Right wrist radiograph | PA/AP projection | detector: Siemens

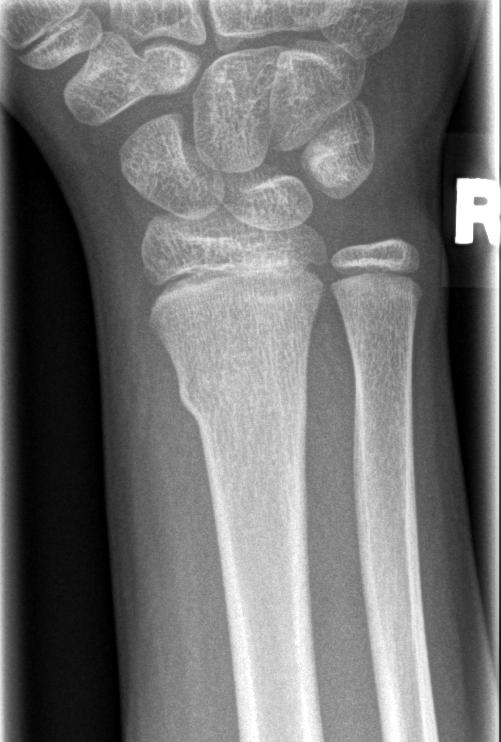 (bounding boxes in image-pixel xyxy)
Fx: [172, 346, 312, 422]
AO code: 23r-M/2.1